Posteroanterior projection, right wrist plain film, female, 4.2 yo, index exam, 557 x 814 px
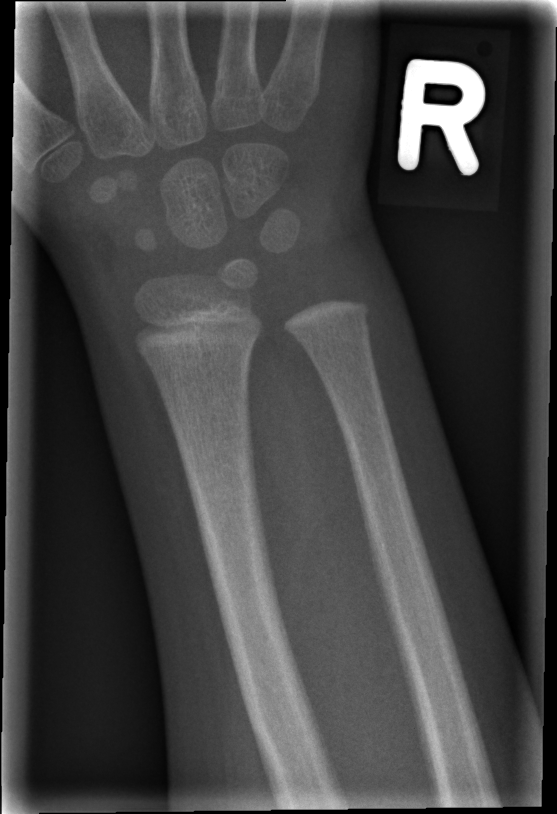 Fx: none.